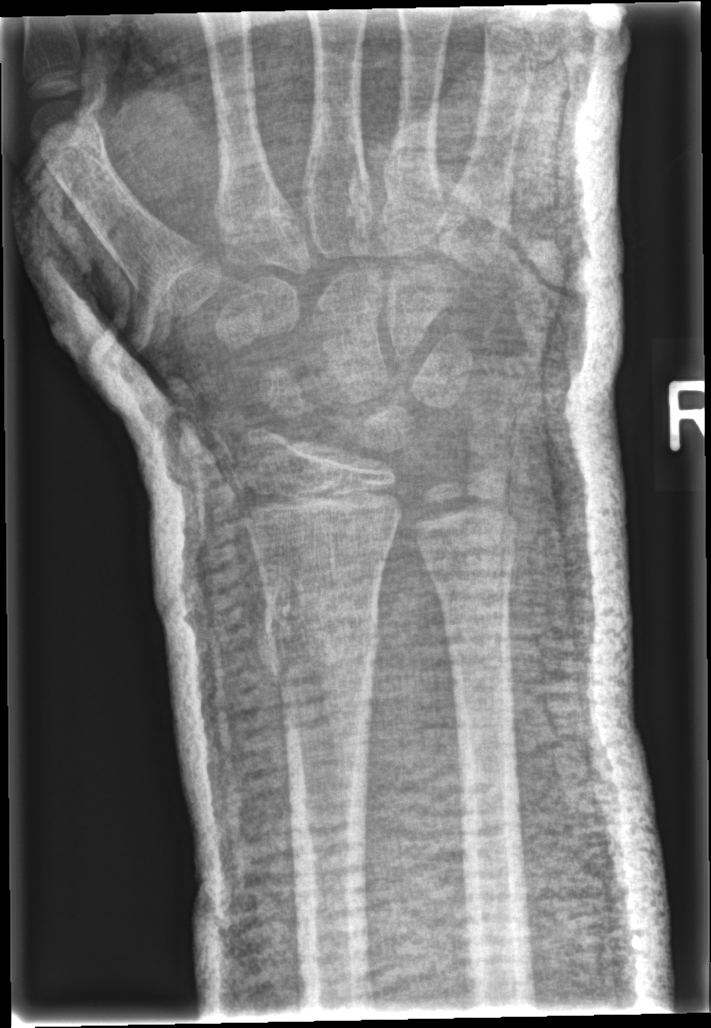

PA view | right wrist XR | 711x1028
Pixel coordinates, top-left origin, xyxy. Fx: bbox(256, 579, 385, 701), bbox(424, 544, 519, 619). AO code 23-M/3.1.